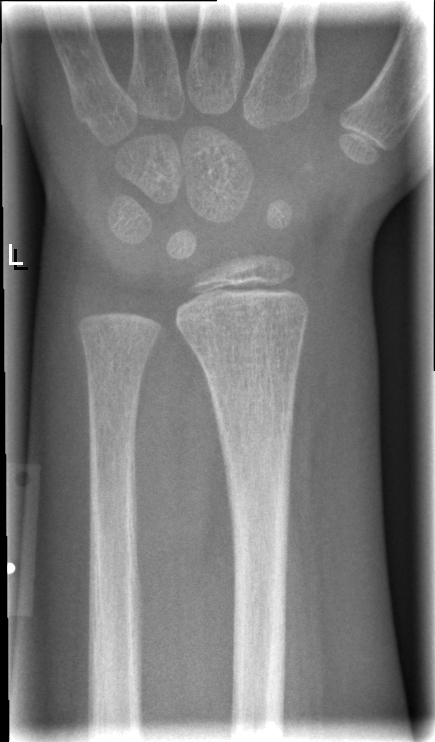 Lt pediatric wrist radiograph; posteroanterior; age 7.8 y, girl; image width 62.6 mm
Findings: Fx present but not clearly seen in this view.